Frontal projection; left wrist XR; age 12.5 y, male; Siemens; 93.3 mm image width: 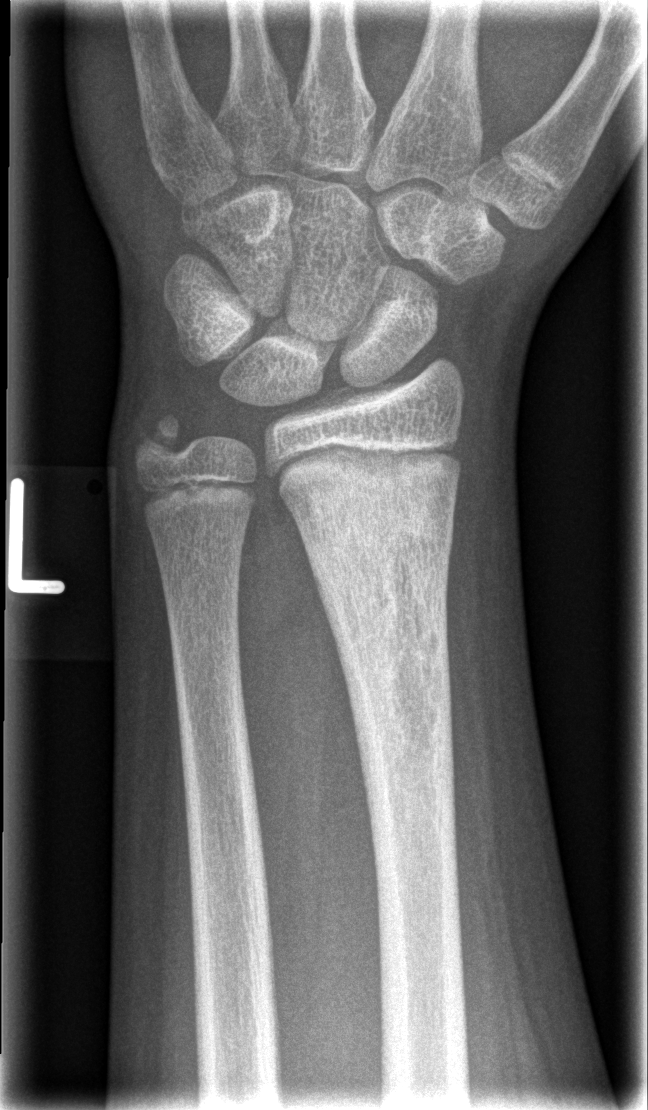
(coordinates are [x1, y1, x2, y2] in image pixels)
Q: AO code?
A: AO code 23r-M/3.1; 23u-E/7
Q: Fracture present?
A: Bone fracture: 294,463,461,765 | 125,404,207,483